R plain radiograph of the wrist · frontal · pediatric patient (female, age 4.4) · index exam · detector: Siemens · 73.0 mm image width. 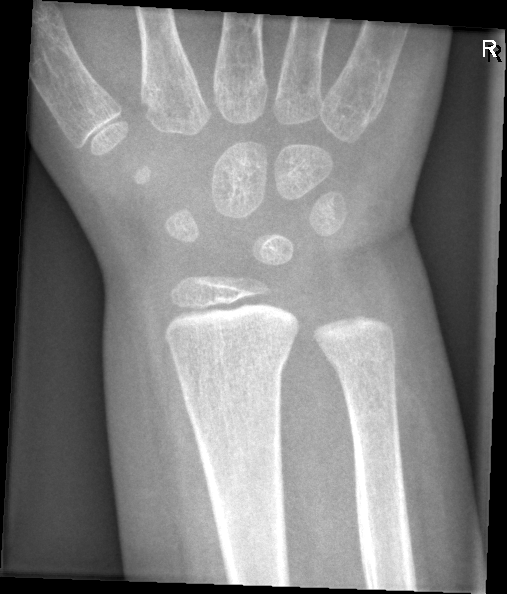 Fracture: 2 @ 171 347 292 395; 328 343 398 384